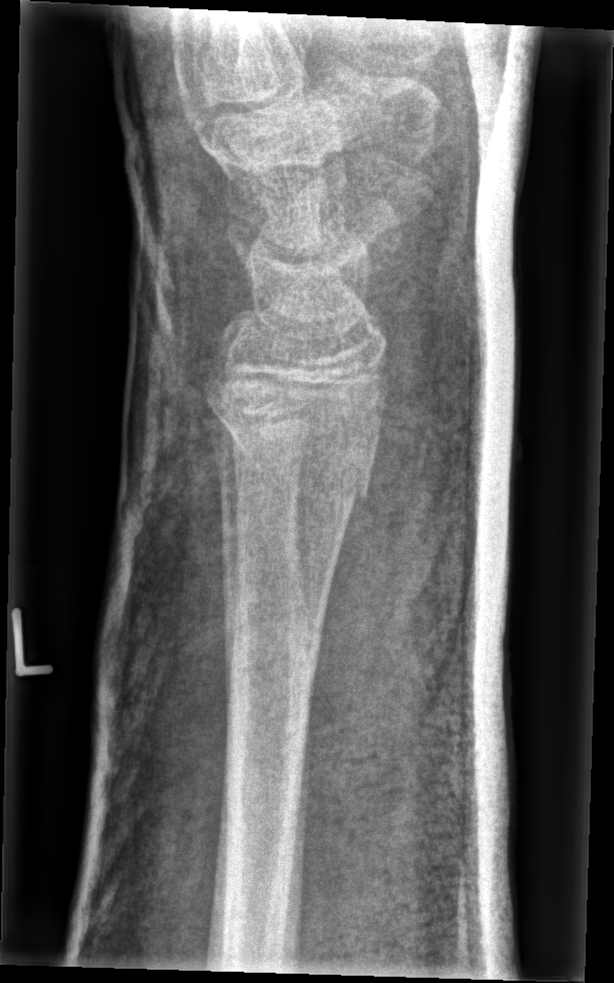
Left wrist X-ray | lateral.
Fx = [199, 364, 388, 507]